Rt wrist XR | lat projection | age 15.6 y, boy | Siemens | image 96.5 mm wide.

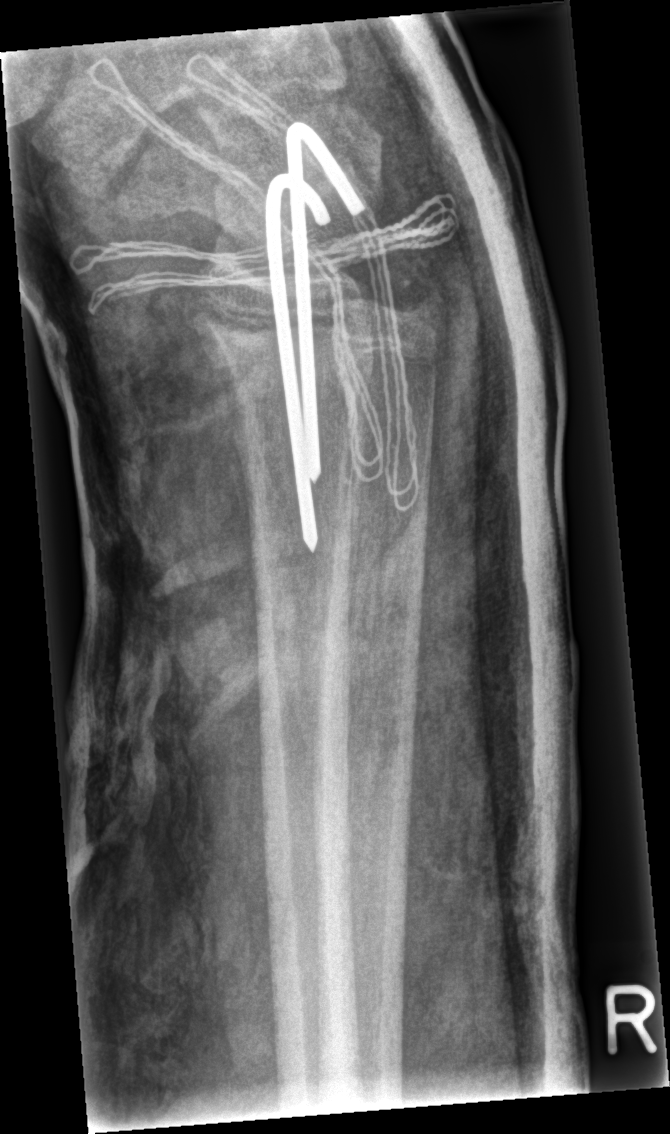 (bounding boxes in image-pixel xyxy)
Metal = 1 @ (262, 119, 366, 555)
Fx = 1 @ (186, 286, 271, 349)